PA/AP | left wrist X-ray | female, 4.1 yo | Siemens:
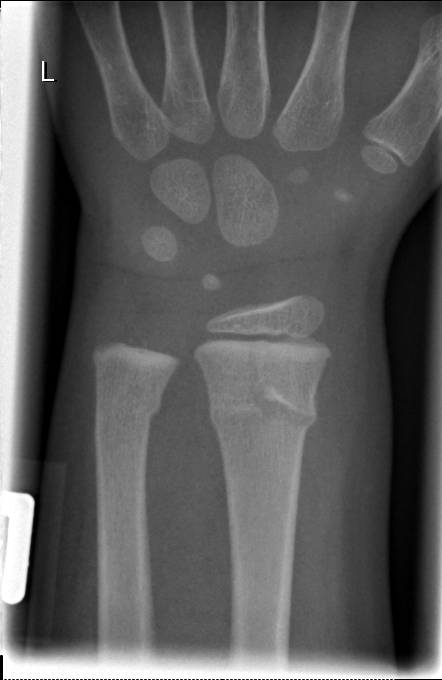

  # pixel coordinates, top-left origin, xyxy
  fracture: 2 @ [205, 379, 321, 453] [93, 380, 166, 438]
  ao: 23-M/3.1